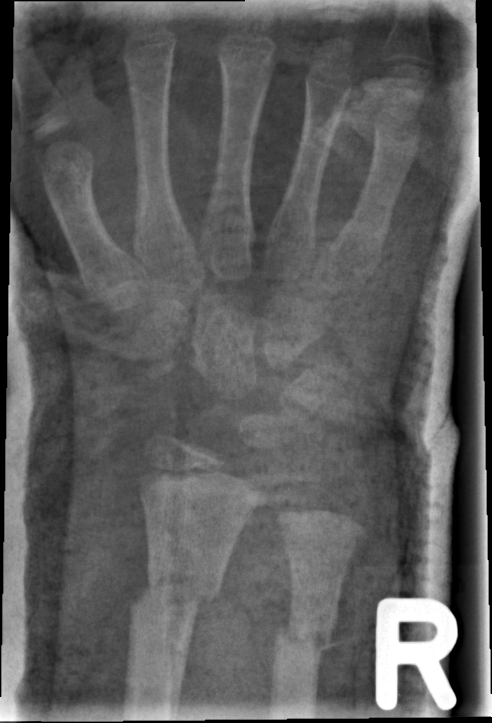

Right wrist plain film; posteroanterior; cast present; 492x723:
# bounding boxes in image-pixel xyxy
fracture: (125, 559, 226, 635), (270, 606, 337, 662)
ao: 23-M/3.1